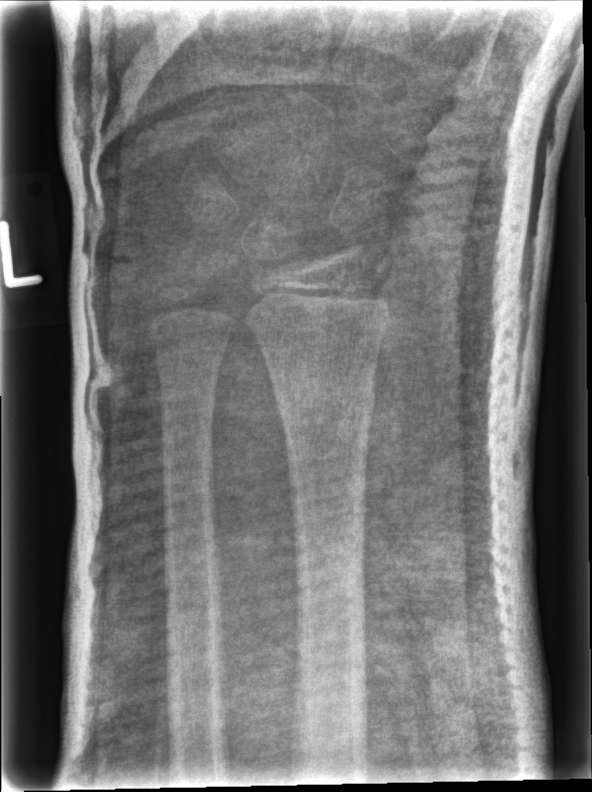

PA view, Lt pediatric wrist radiograph, pediatric patient (female, age 7.2), cast in situ.
FINDINGS — Bone fracture — 271 369 378 442.